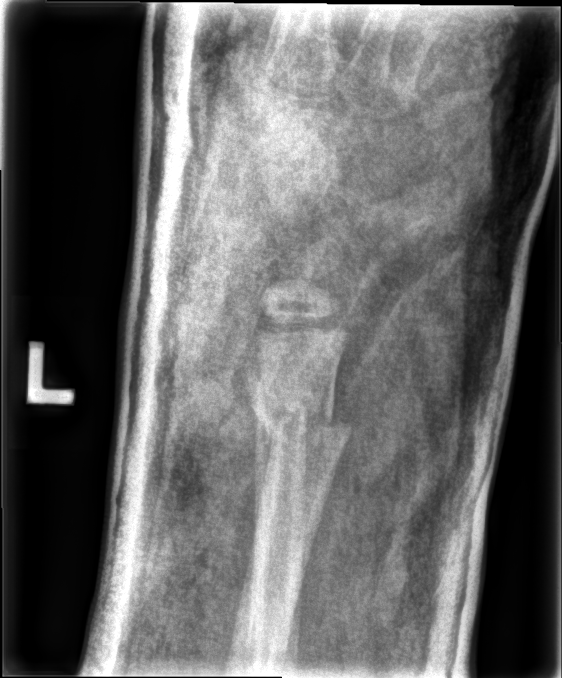 Lat projection | left plain radiograph of the wrist | follow-up study | 562x678
AO/OTA classification: 23-M/3.1.
Bone fracture — 247,391,352,448.